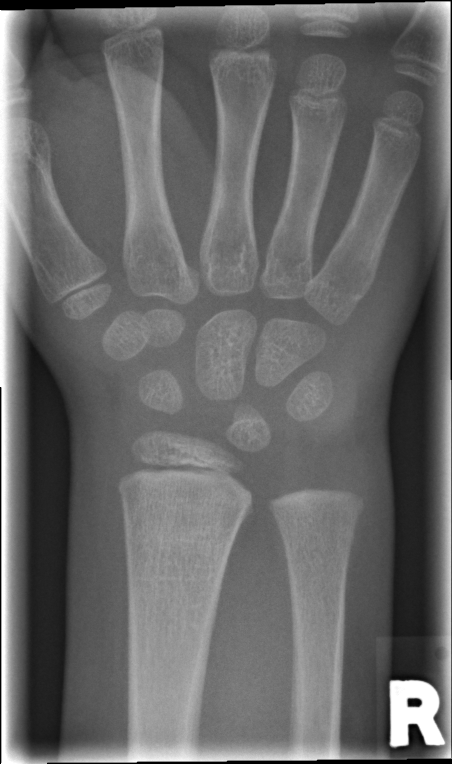 Posteroanterior projection · R plain radiograph of the wrist · 452x764
AO/OTA classification: 23r-M/2.1. Fracture identified at [116, 512, 245, 581].